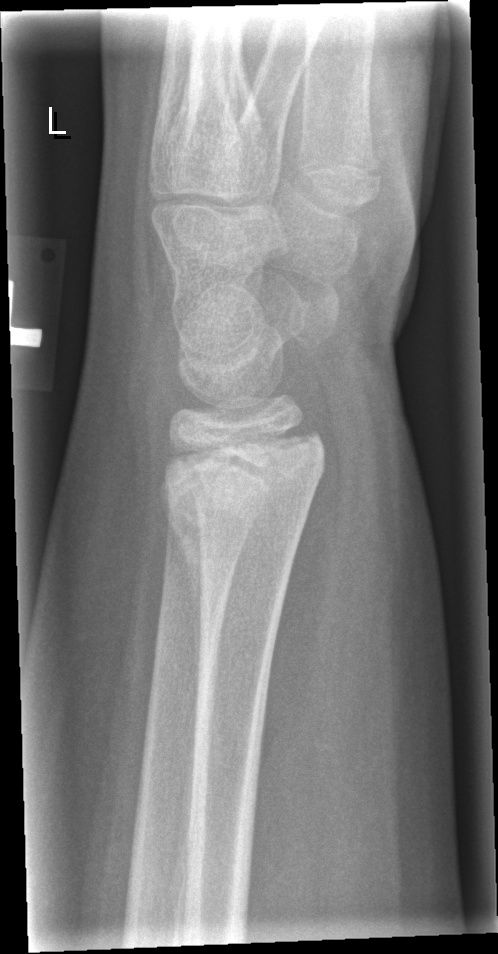

Lateral projection, Lt pediatric wrist radiograph
(pixel coordinates, top-left origin, xyxy)
Fracture: 1 @ [152, 440, 326, 541]
Periosteal reaction: 1 @ [158, 490, 204, 711]